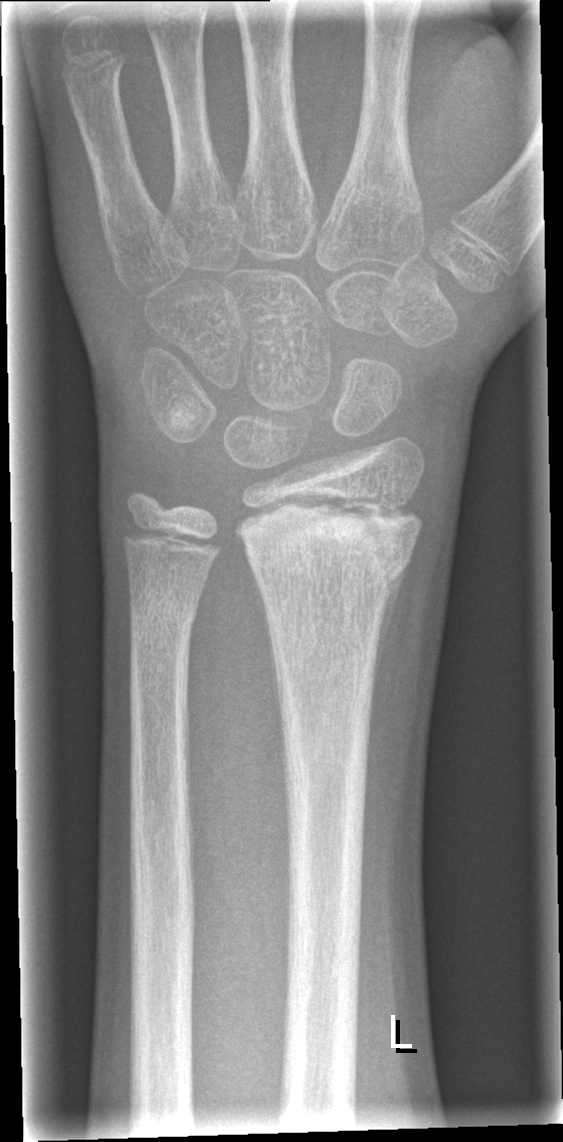 L wrist plain film, PA, 11.9y M, subsequent exam
One periosteal new bone at <378,576>-<401,667>. Fx identified at <234,499>-<425,605>. AO code 23r-E/2.1; 23u-M/2.1.